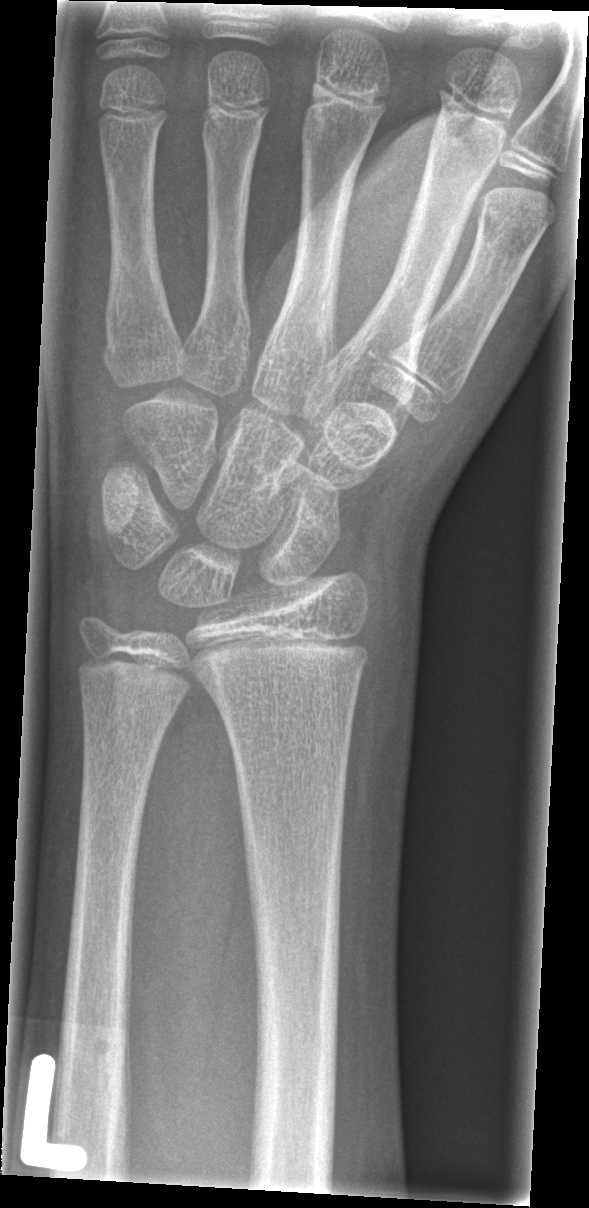 Frontal projection | L wrist X-ray
FINDINGS — No fracture bounding box.